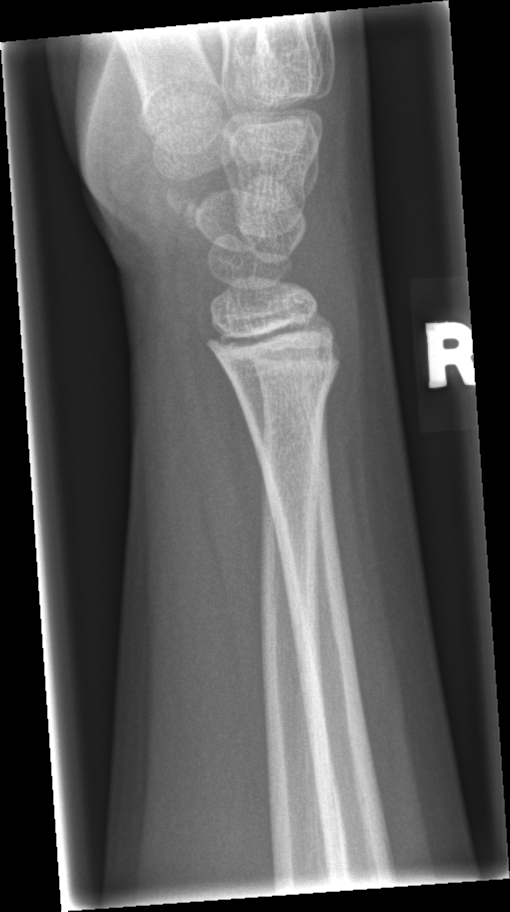 Right wrist plain film | lat view | Siemens
- Boxes as x1,y1,x2,y2 (top-left / bottom-right, pixel units).
- AO code 23r-M/2.1.
- One fracture at 231 345 347 425.